L pediatric wrist radiograph; posteroanterior 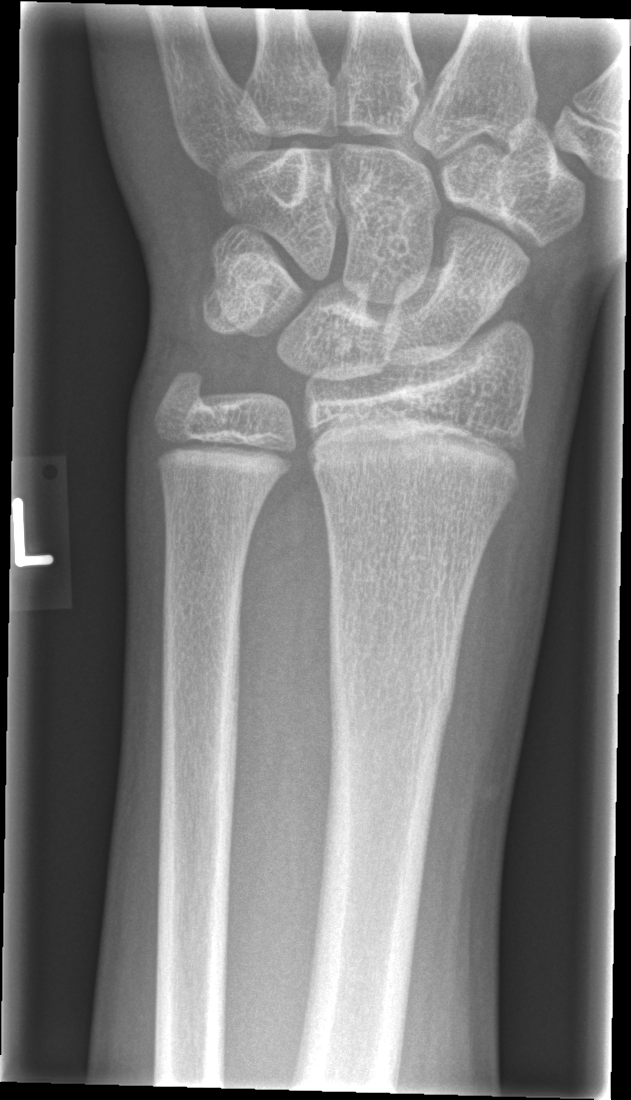 (boxes as x1,y1,x2,y2 (top-left / bottom-right, pixel units))
Fx = 1 @ bbox(326, 649, 457, 735)